Lat view; Rt wrist radiograph; female, 9.4 yo —

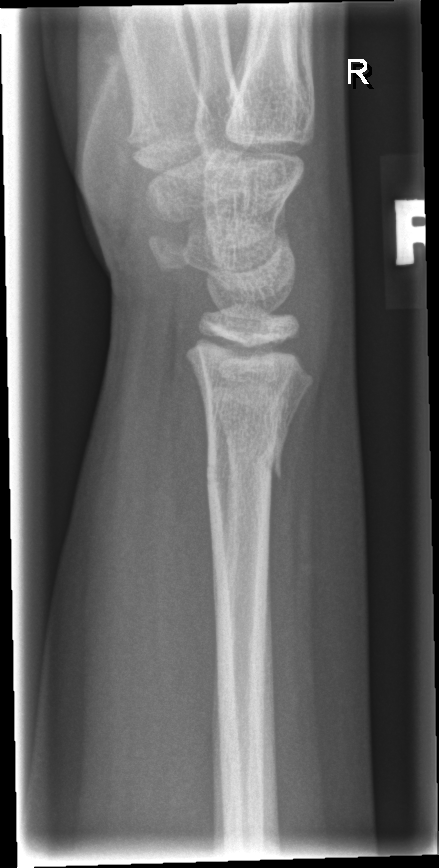

(boxes as x1,y1,x2,y2 (top-left / bottom-right, pixel units))
pronator sign = 1 @ 138,356,219,715
fracture = 1 @ 201,424,289,494